Lt wrist radiograph · lateral view · follow-up study —

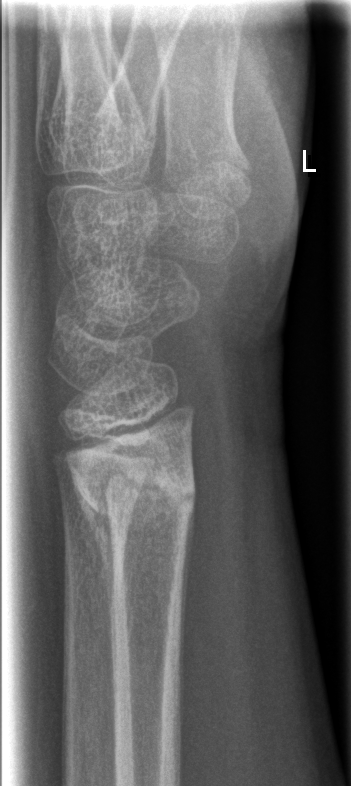 fracture = 1 @ [x1=68, y1=437, x2=200, y2=545]
periosteal reaction = [x1=70, y1=467, x2=117, y2=680]; [x1=179, y1=489, x2=195, y2=707]
AO code = 23r-M/3.1; 23u-E/7